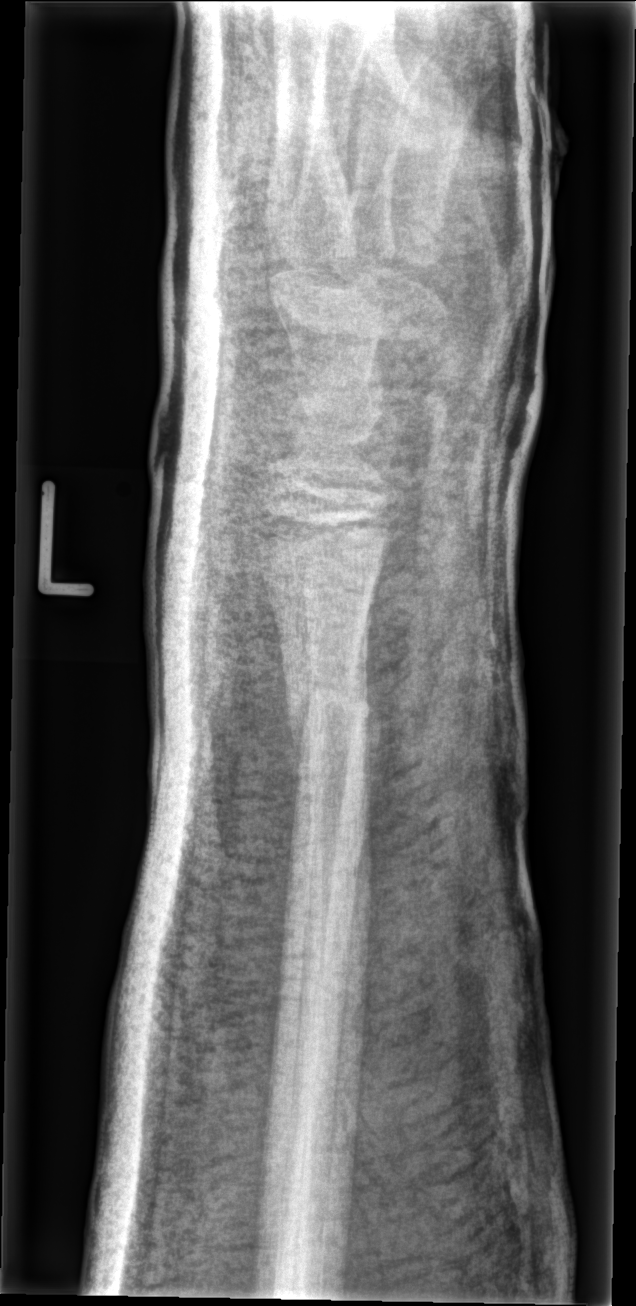 Lt wrist XR, lat projection, boy, 12.5 yo, subsequent exam, 636 x 1306 px.
(pixel coordinates, top-left origin, xyxy)
bone fracture = 1 @ <277,670>-<380,742>